Rt pediatric wrist radiograph | lat projection | 10.9-year-old male | acquired on Siemens. 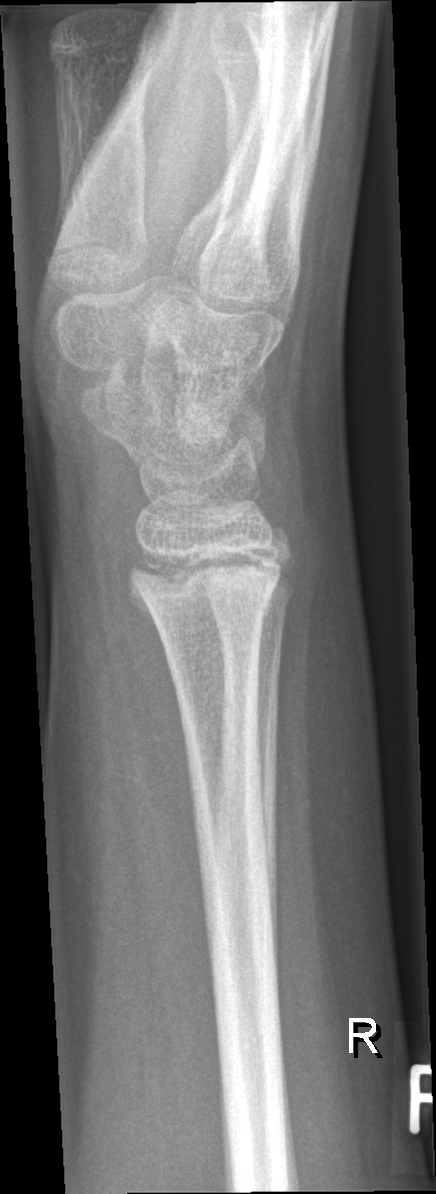

Boxes as x1,y1,x2,y2 (top-left / bottom-right, pixel units).
One Fx at [x1=124, y1=538, x2=294, y2=623].